L pediatric wrist radiograph | PA/AP projection | age 9 y, female —
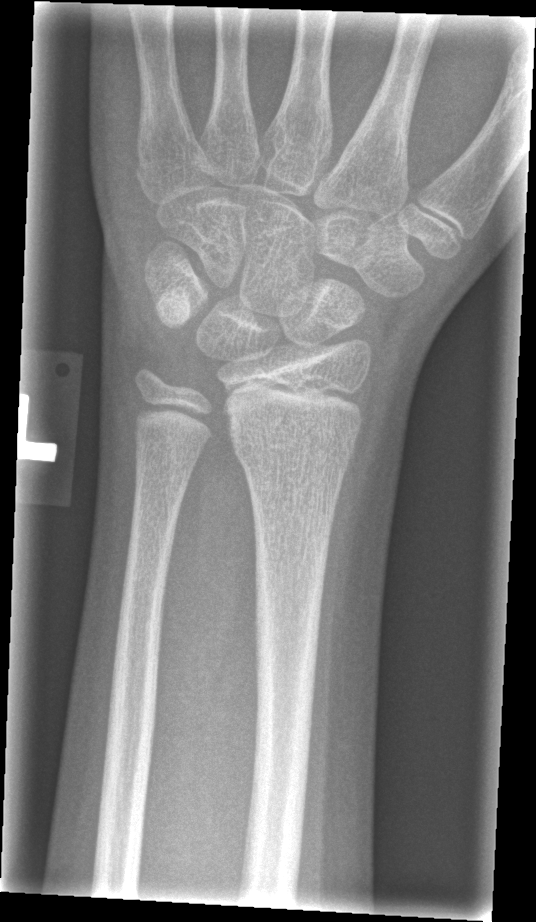 Fx: present but not clearly seen in this view.